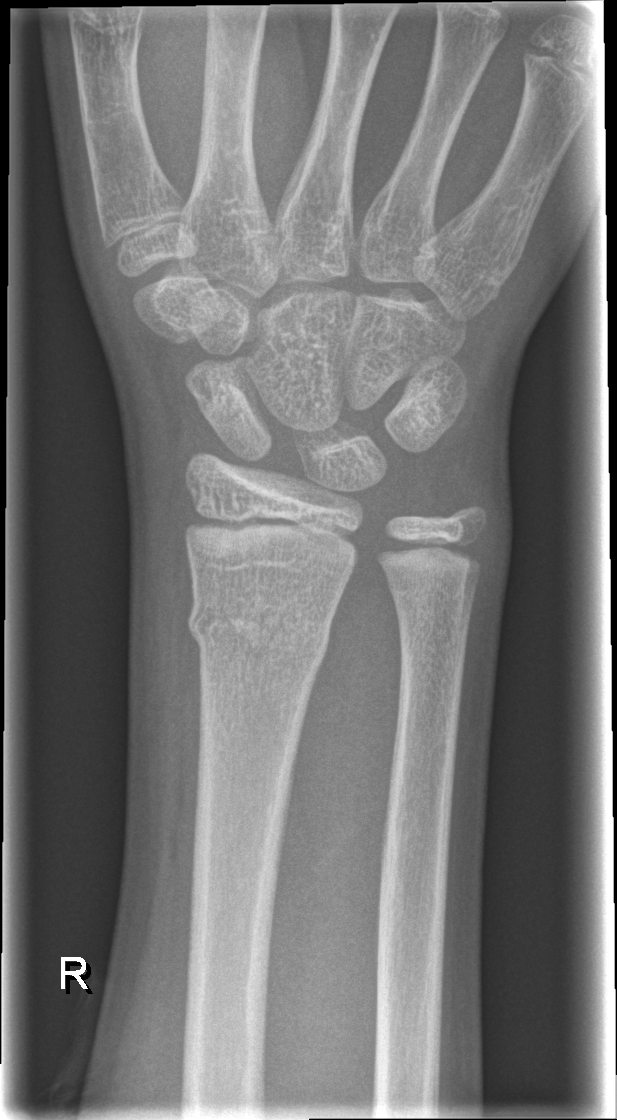

Frontal projection | R pediatric wrist radiograph | index exam | 88.8 mm image width
AO/OTA classification: 23r-M/2.1. Bone fracture identified at 184,587,335,673.